Posteroanterior projection, Rt wrist plain film, in cast, Siemens, 645x1012: 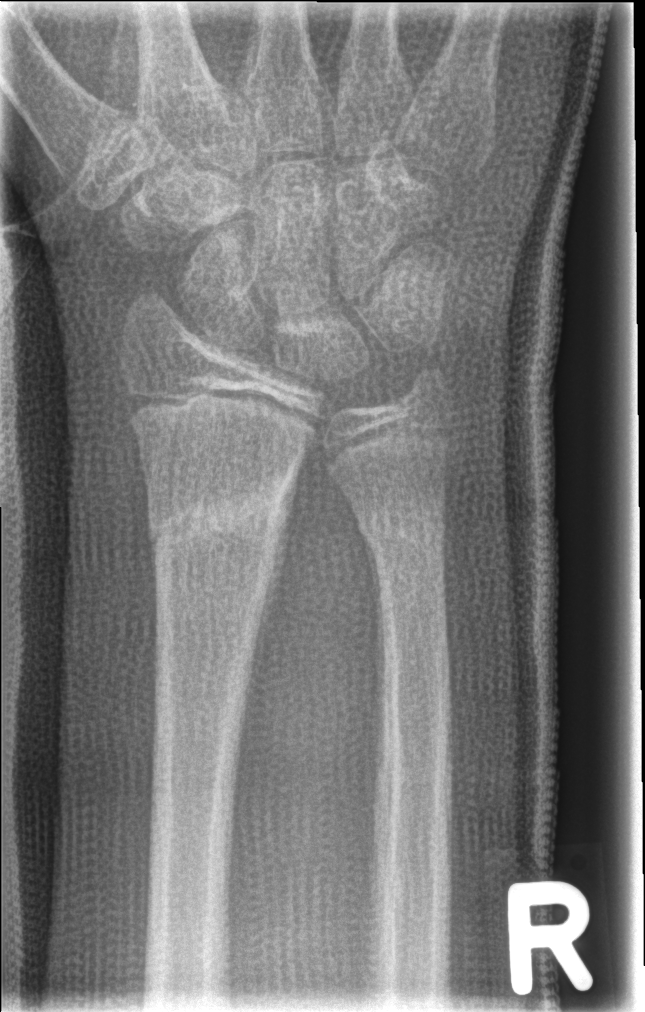 Coordinates are [x1, y1, x2, y2] in image pixels.
Bone fracture identified at [x1=143, y1=463, x2=294, y2=559], [x1=353, y1=486, x2=452, y2=560].